Frontal projection, Rt wrist XR, subsequent exam, 680x1022:
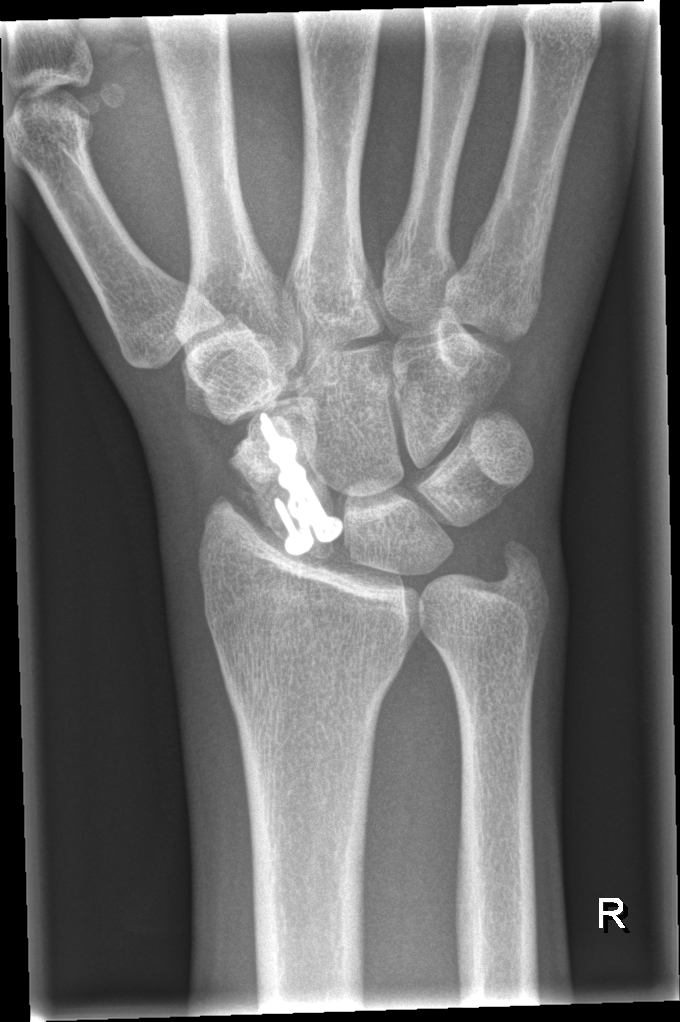
Coordinates are [x1, y1, x2, y2] in image pixels. Fracture classified AO/OTA 72B(b). Fx: [x1=223, y1=449, x2=322, y2=511]. Metallic hardware identified at [x1=257, y1=409, x2=347, y2=560].